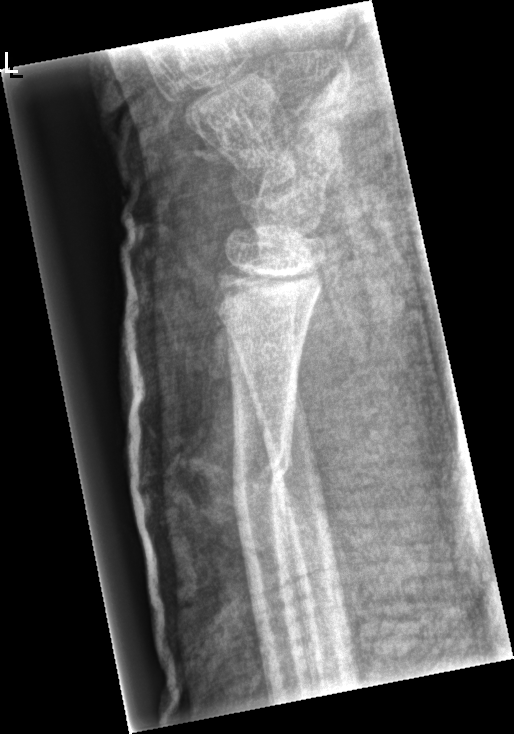
L plain radiograph of the wrist, lat projection, cast present —
Q: AO code?
A: Fracture classified AO/OTA 23-M/2.1
Q: Any fracture seen?
A: Fx — 229 433 296 520